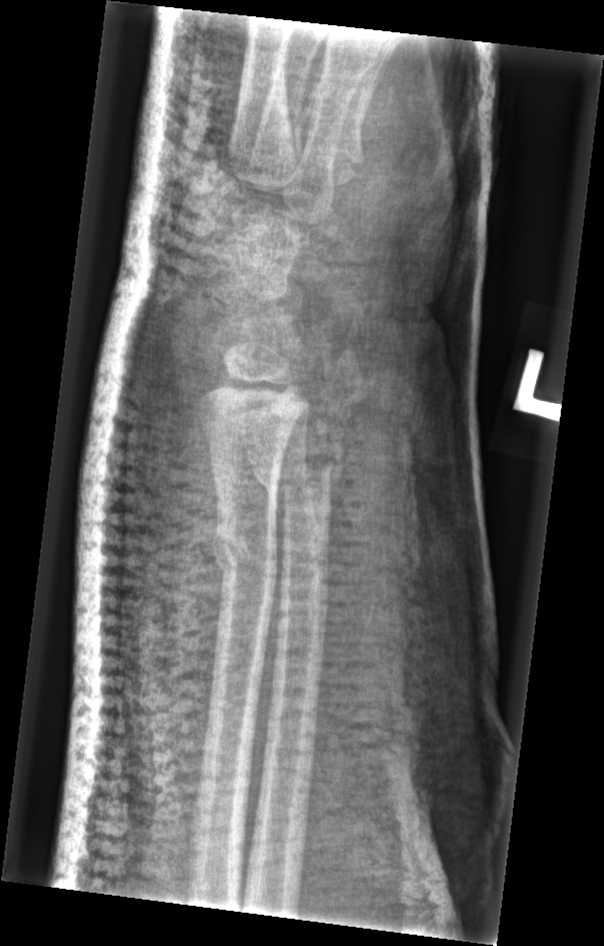 Lat | left wrist radiograph | 5.5y F | cast present | image size 604x946:
  fracture: 2 @ (208, 513, 282, 590) (247, 447, 338, 508)
  ao: 23r-M/2.1; 23u-M/3.1